Lateral, Lt plain radiograph of the wrist, 84.8 mm image width — 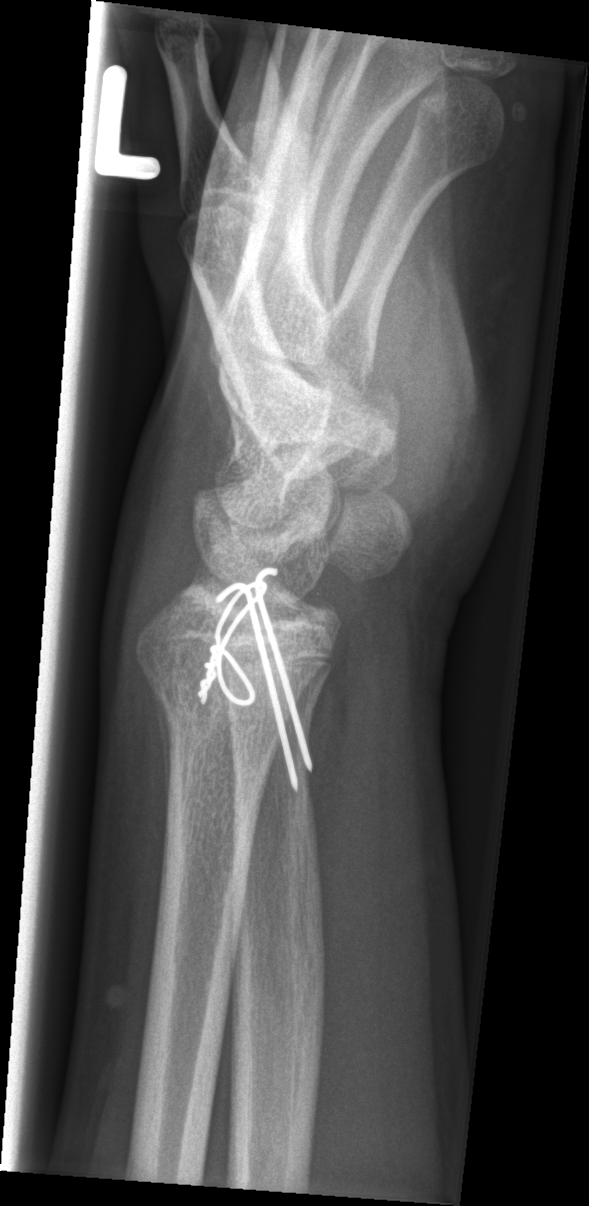   metal: <196,565>-<315,794>
  fracture: 1 @ <143,657>-<297,793>
  ao: 23r-M/2.1; 23u-E/7